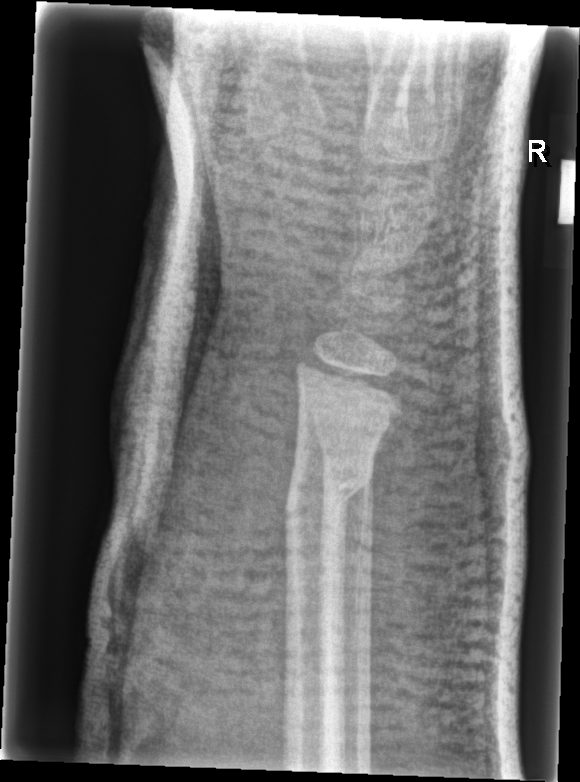
Lat projection | right wrist plain film | cast present | 580 x 782 px —
(bounding boxes in image-pixel xyxy)
fracture = 1 @ [x1=277, y1=461, x2=376, y2=535]
AO/OTA = 23-M/2.1